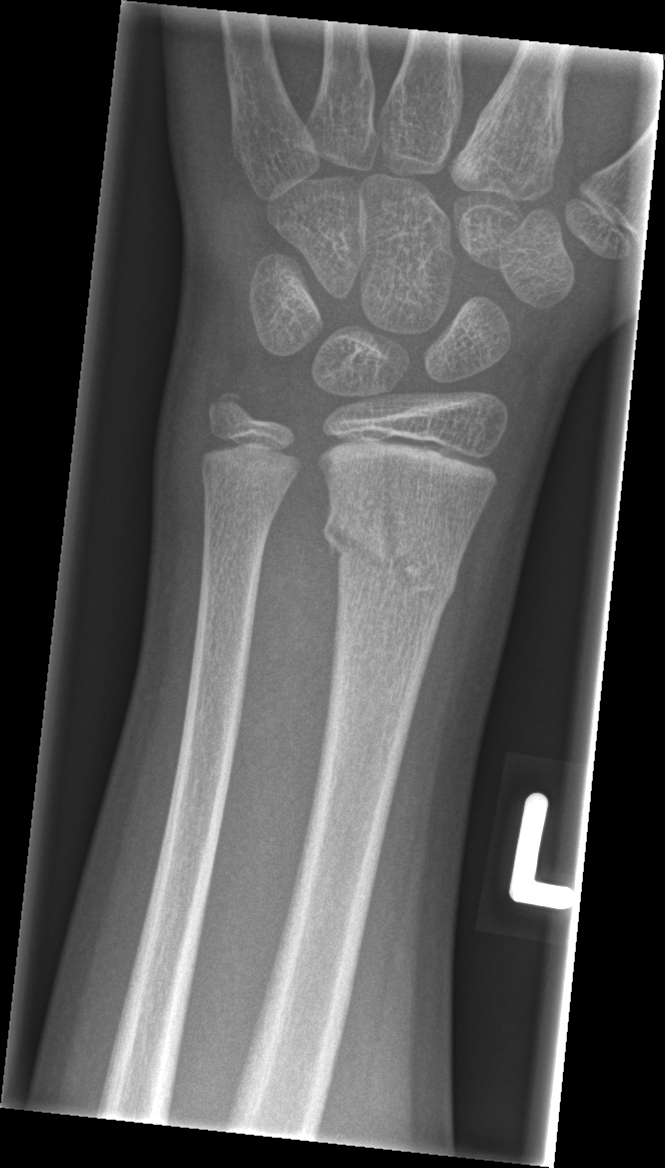 AP; Lt wrist XR; pediatric patient (boy, age 9.1); initial study; image size 665x1168
Pixel coordinates, top-left origin, xyxy.
Bone fractures — 321,506,460,605 | 197,379,268,447.